Lat projection; right pediatric wrist radiograph; cast in situ; image width 66.2 mm:
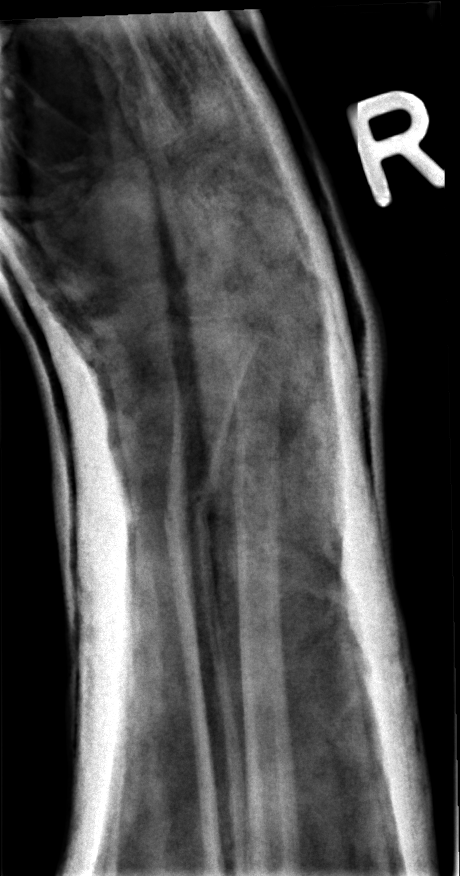 Fx: [159, 462, 228, 560].